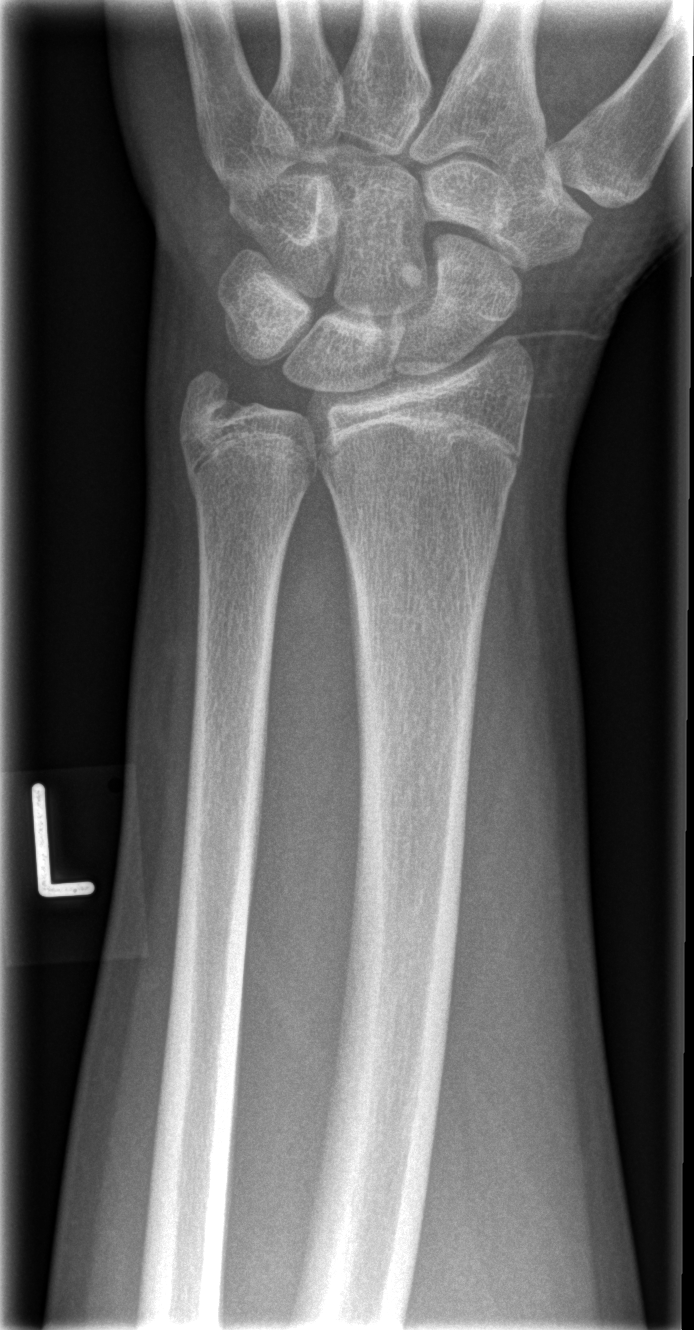 PA/AP view · left wrist plain film · boy, 15 yo · initial study · image width 99.9 mm:
Findings: Bone lesion: (left=397, top=262, right=423, bottom=290). Fracture: none labeled.